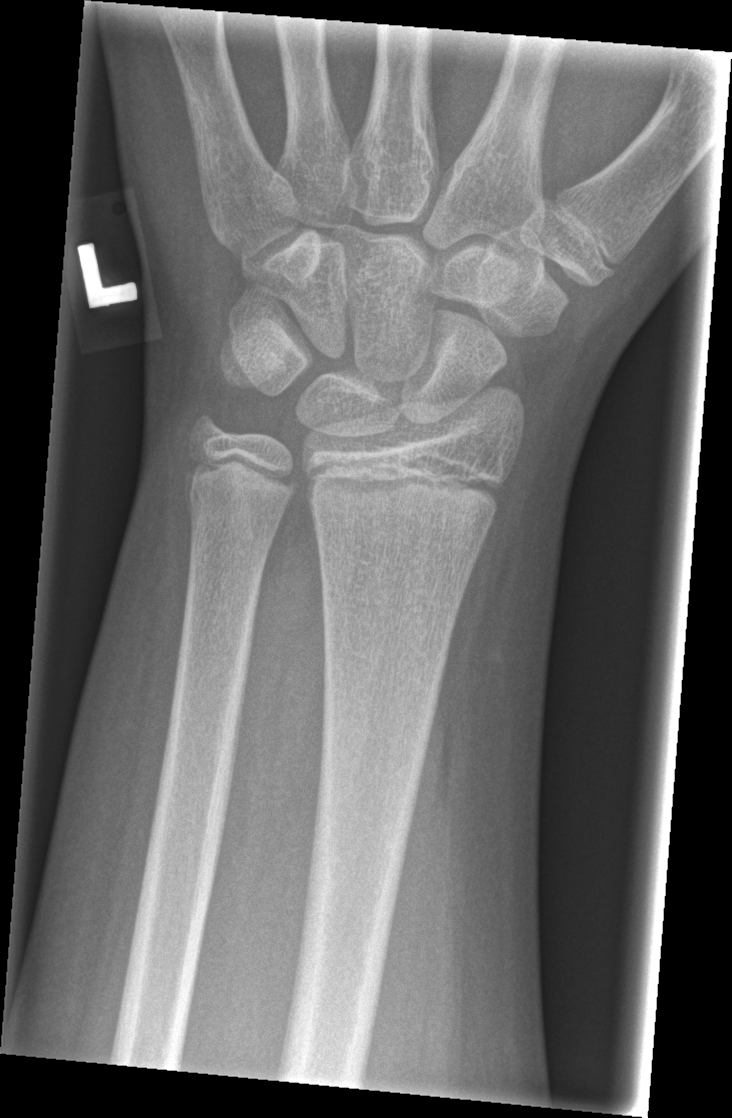
Left plain radiograph of the wrist; PA/AP projection; pediatric patient (male, age 12.8); presentation radiograph; detector: Siemens —
FINDINGS — Fracture: present but not clearly seen in this view. AO/OTA classification: 23u-M/2.1.